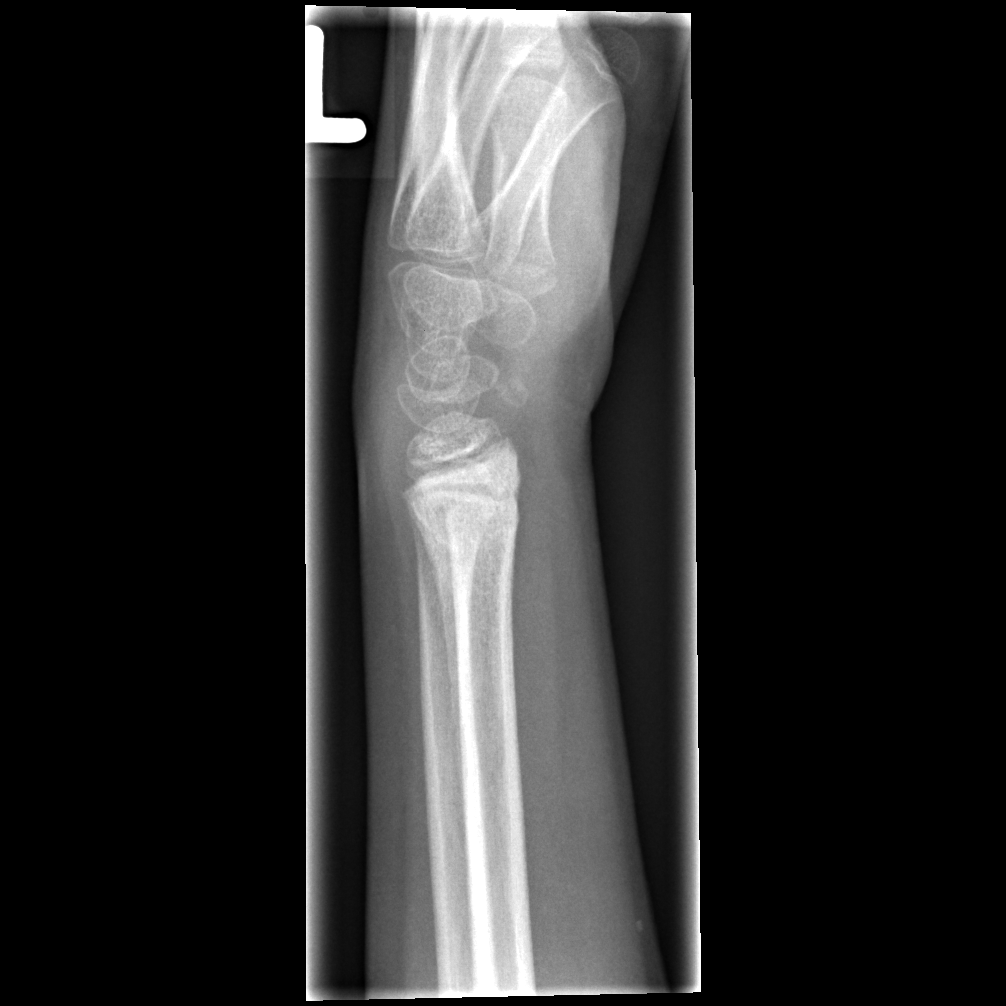
Left plain radiograph of the wrist | lateral view | detector: Agfa | 143.9 mm image width.
Boxes as x1,y1,x2,y2 (top-left / bottom-right, pixel units).
Bone fracture identified at <400,435>-<524,565>.
Periosteal new bone — <405,500>-<464,776>.
AO code 23r-M/3.1.